Lt pediatric wrist radiograph | frontal projection | in cast | acquired on Siemens: 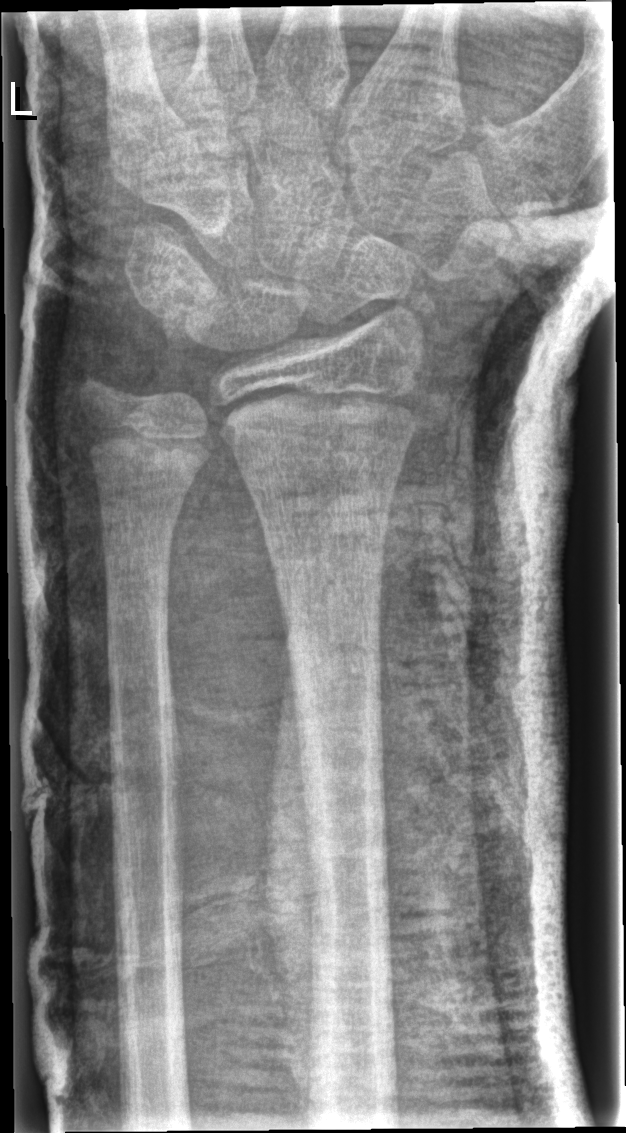

{"fracture": "present but not clearly seen in this view"}